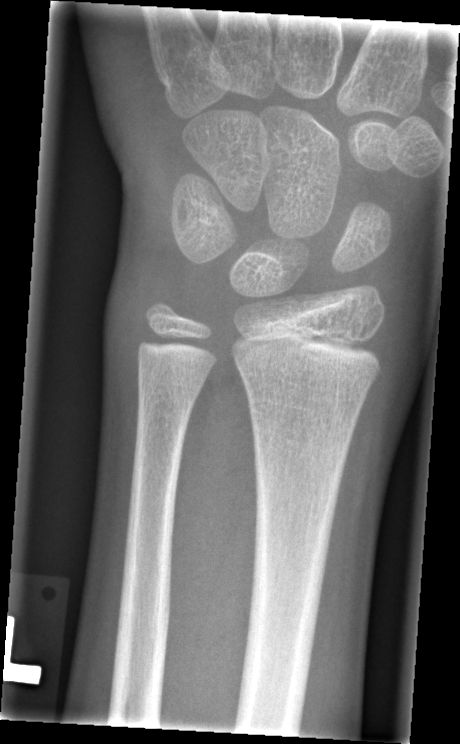 Left wrist plain film, PA/AP, age 8.9 y, boy —
fracture = none labeled